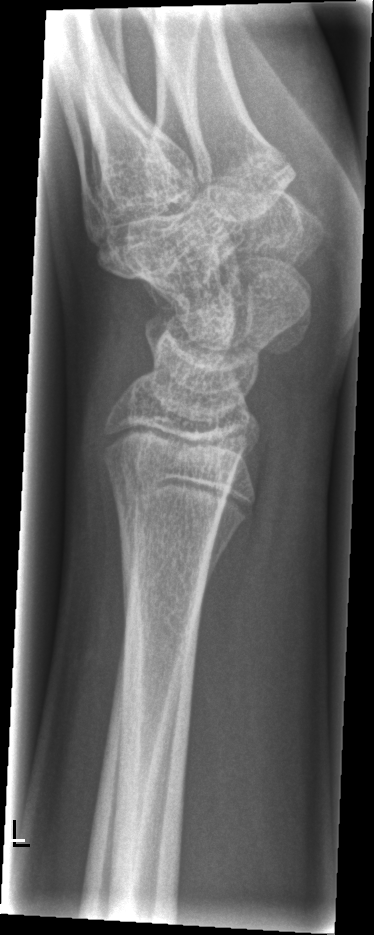
Lateral projection · left wrist XR · age 13.3 y, girl.
{"fracture": "none labeled"}